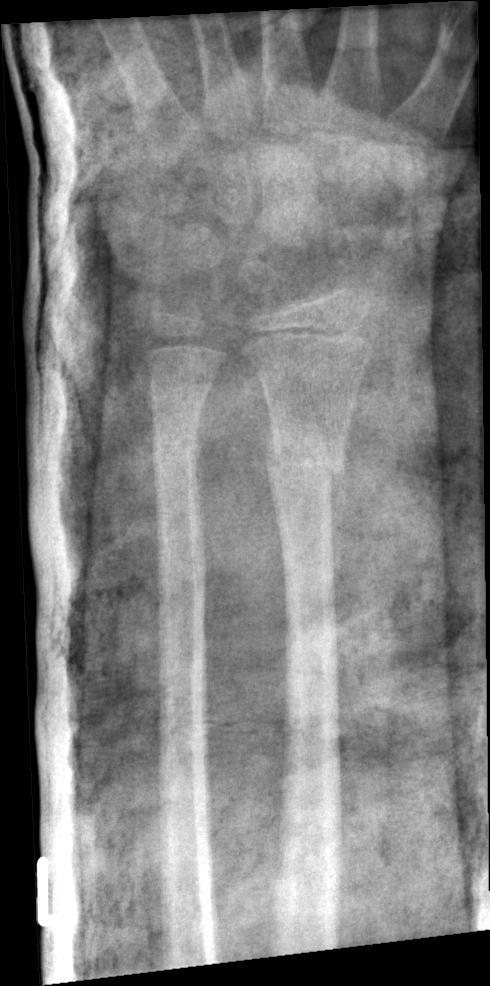
AP projection · Lt plain radiograph of the wrist · 6.9-year-old female.
FINDINGS: (pixel coordinates, top-left origin, xyxy) Bone fracture: bbox(259, 427, 353, 497), bbox(147, 418, 205, 474).